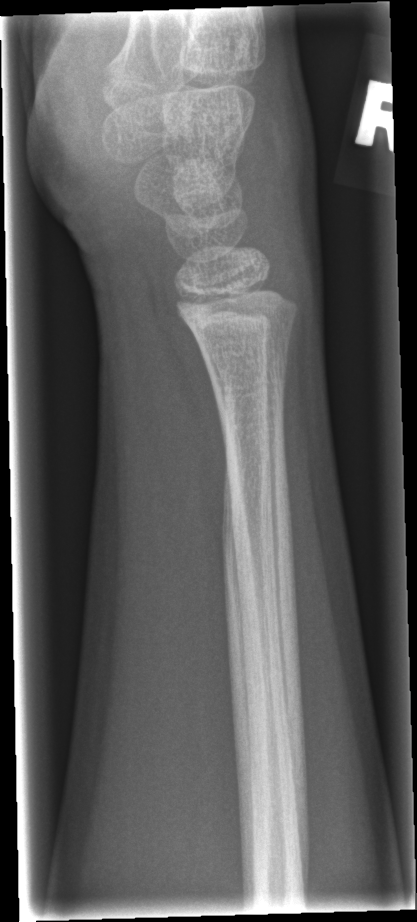 Lateral projection · R wrist plain film · female, 6.8 yo · presentation radiograph · 60.0 mm image width · image size 417x922
{
  "fracture": "none labeled"
}